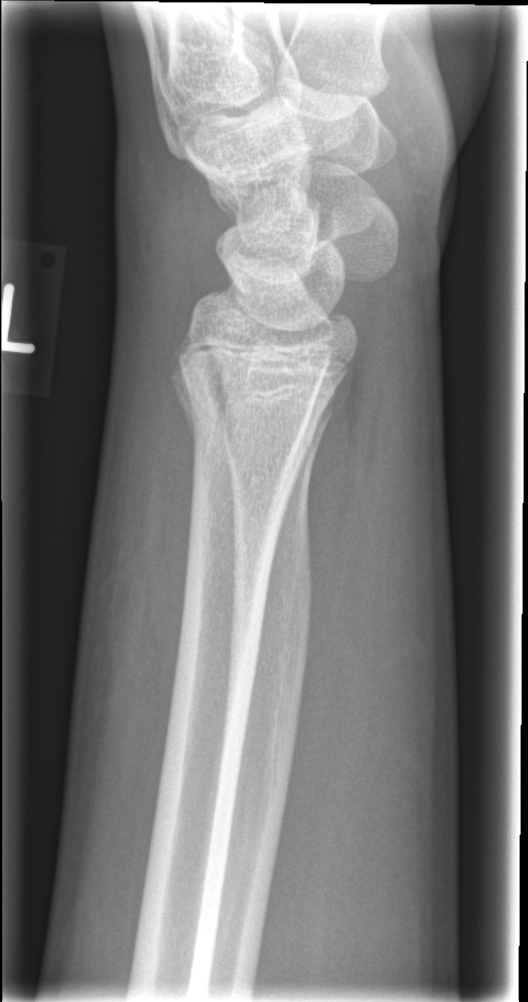
Left wrist plain film; lateral projection; 15.7-year-old girl; index exam; Siemens:
Findings: (coordinates are [x1, y1, x2, y2] in image pixels) Soft tissue abnormality — (91, 267, 206, 722). Fx: (165, 340, 332, 464). Fracture classified AO/OTA 23r-M/2.1; 23u-E/7.